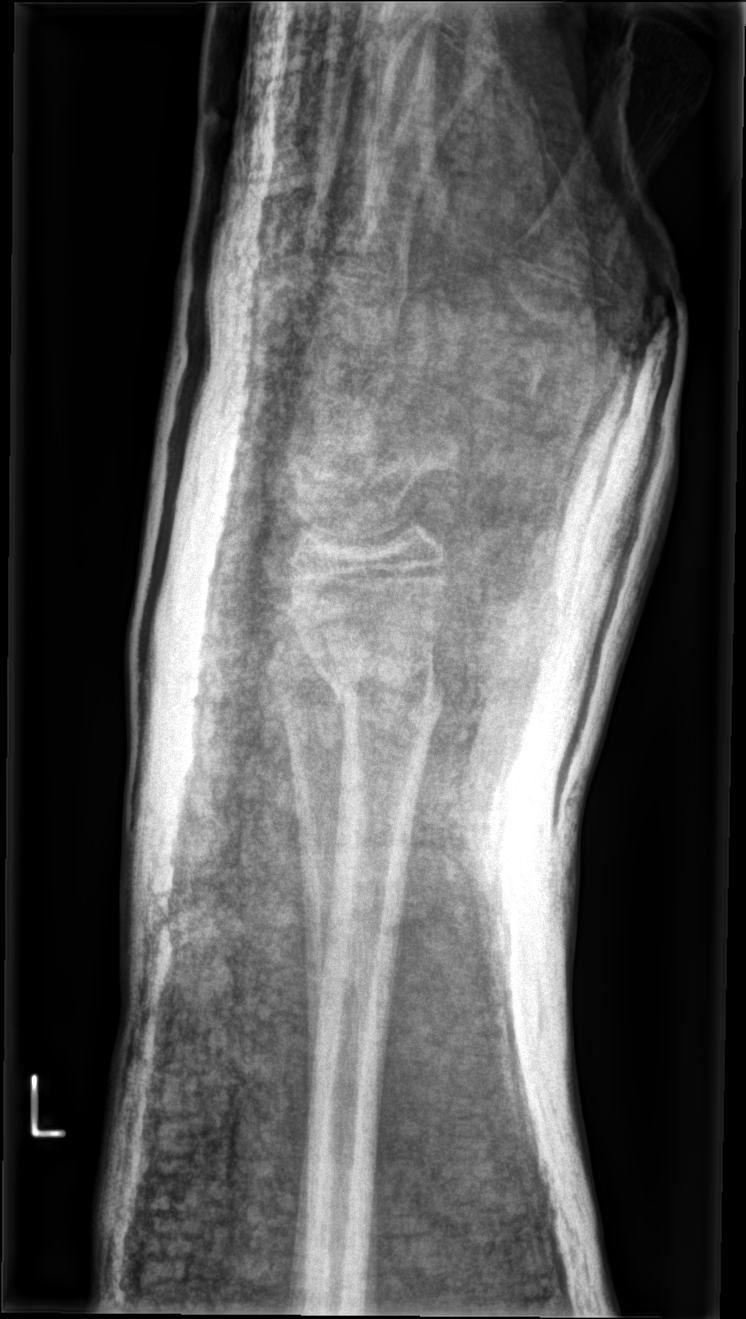

Lat; left wrist XR; 13.7y M; follow-up study.
Bone fracture — <320,655>-<448,730>. AO/OTA classification: 23r-M/3.1; 23u-E/7.